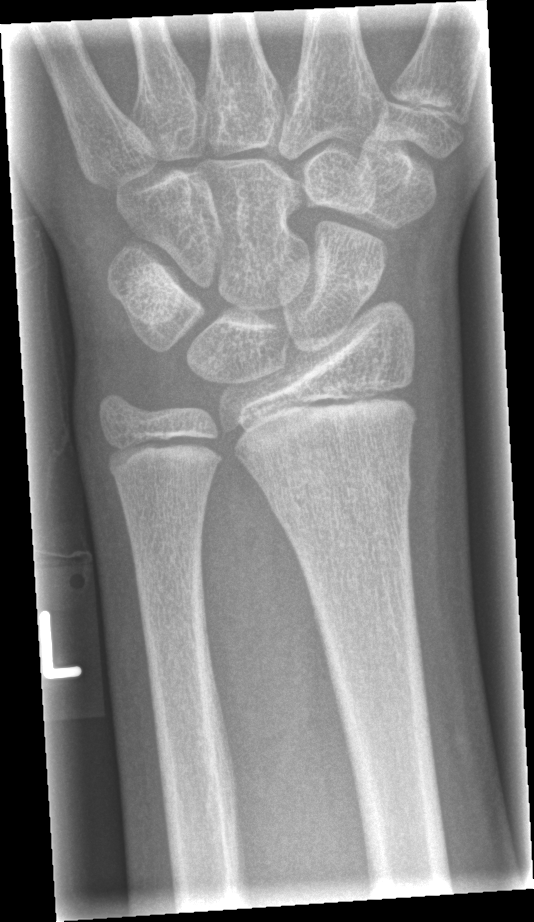
Posteroanterior · left wrist plain film · girl, 9.3 yo.
Bone fracture identified at [x1=258, y1=459, x2=417, y2=522].
AO code 23r-M/2.1.